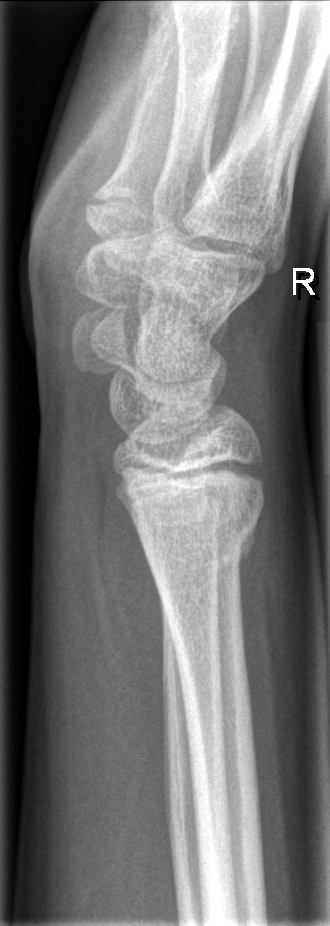
R wrist plain film | lateral | image size 330x926
- Fx identified at [132, 504, 266, 583].
- Pronator quadratus fat-pad sign identified at [102, 438, 168, 734].